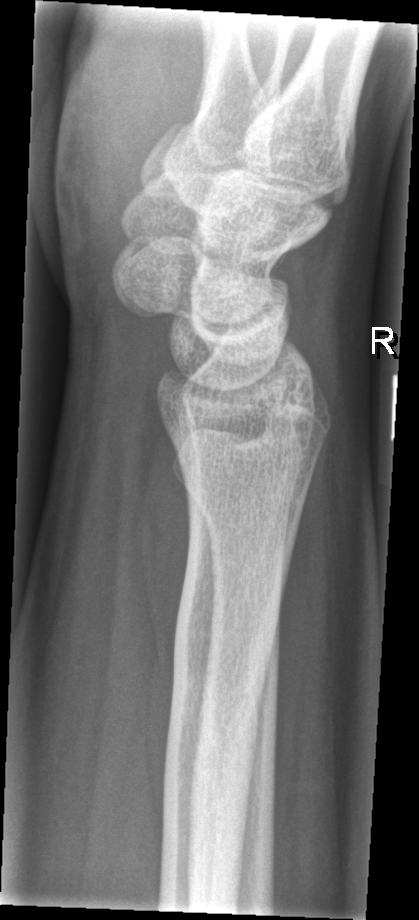

Right wrist pediatric wrist radiograph, lat projection, age 16.1 y, girl —
Bone fracture: 1 @ [157, 542, 290, 826]